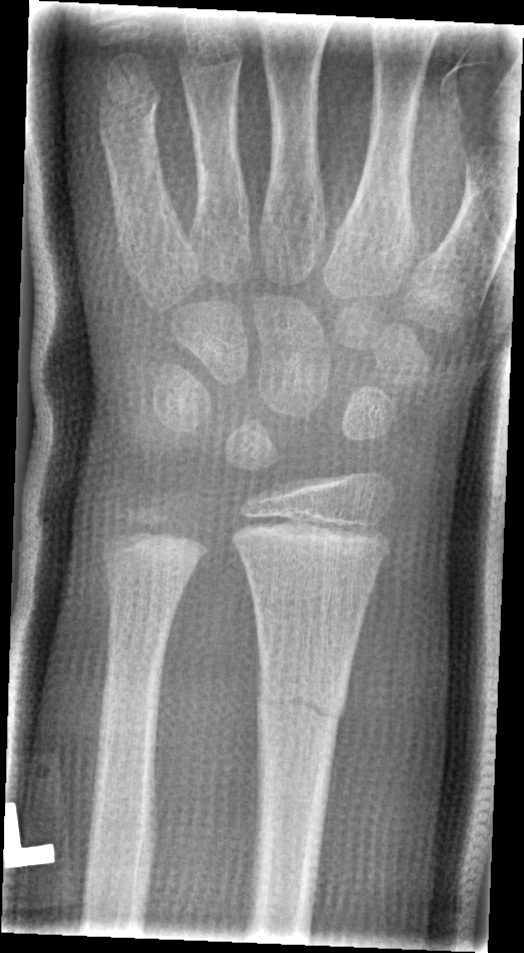

Posteroanterior view; L wrist X-ray; pediatric patient (male, age 6.8) —
Bounding boxes in image-pixel xyxy. Fracture classified AO/OTA 23r-M/3.1. Fracture identified at <251,682>-<347,730>.